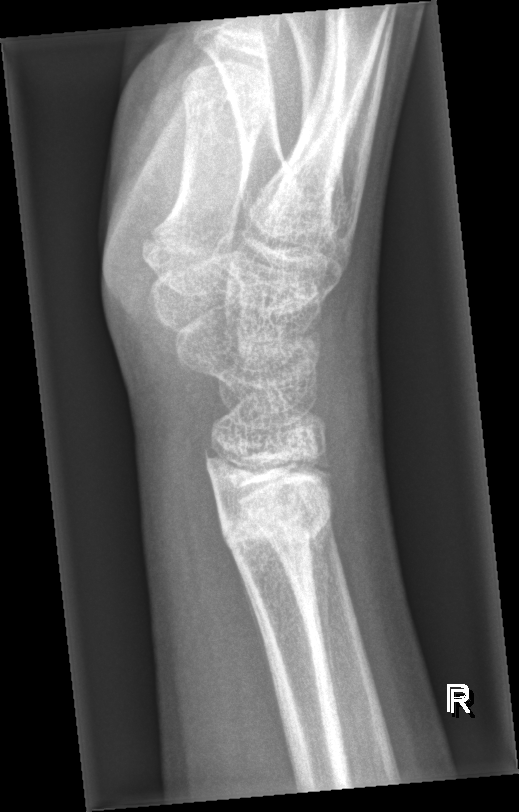 Right wrist radiograph, lat view, age 9.9 y, female, detector: Siemens.
Periosteal reaction = 1 @ [x1=305, y1=512, x2=342, y2=728]
AO code = 23r-M/3.1; 23u-E/7
Bone fracture = [x1=219, y1=469, x2=337, y2=558]
Osteopenia = present